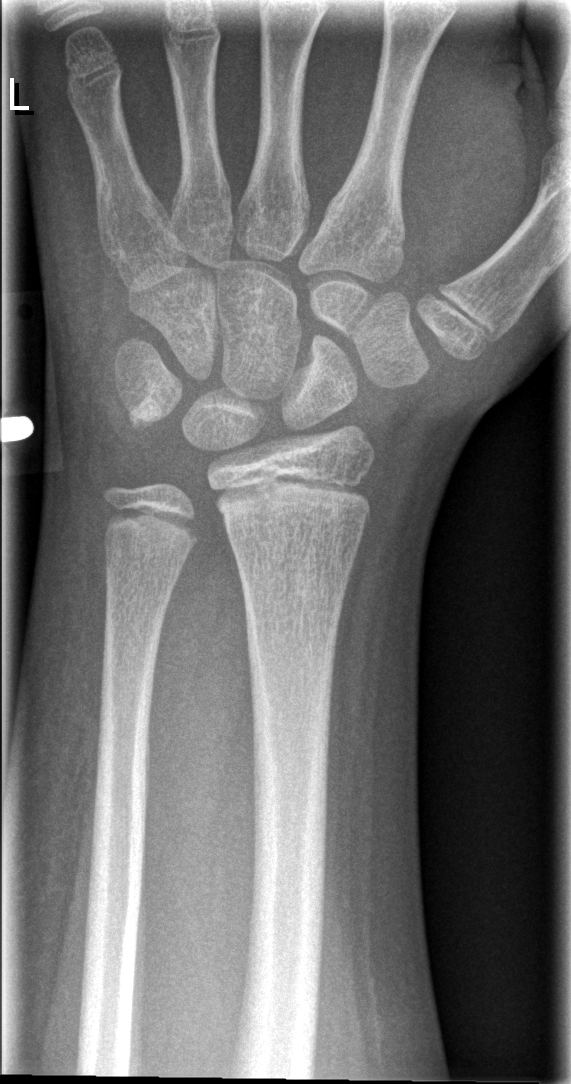

Left wrist radiograph, frontal projection, presentation radiograph, acquired on Siemens
No Fx annotated.